Left wrist plain film | lat view | 13.3-year-old female | in cast | acquired on Siemens
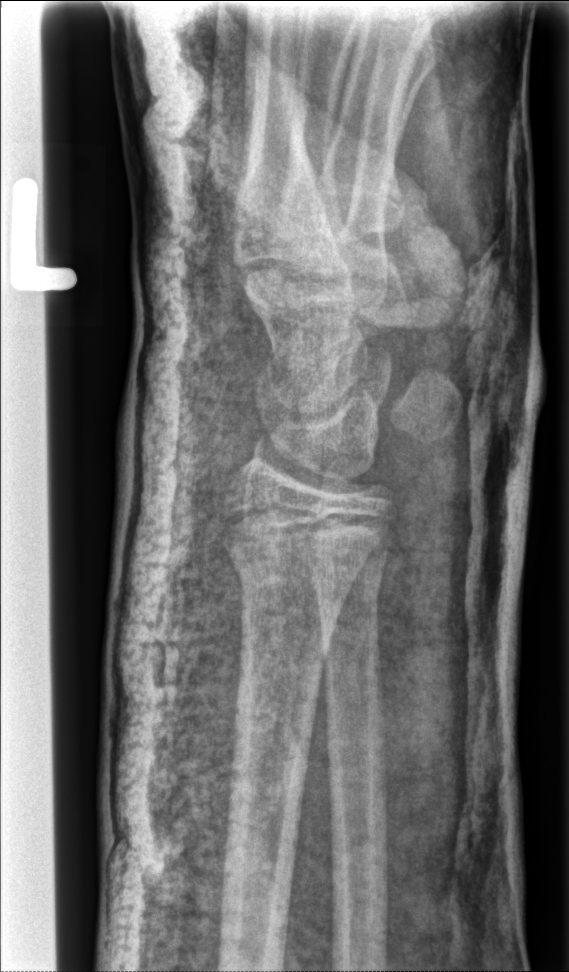
• Pixel coordinates, top-left origin, xyxy.
• One fracture at [213, 500, 351, 602].